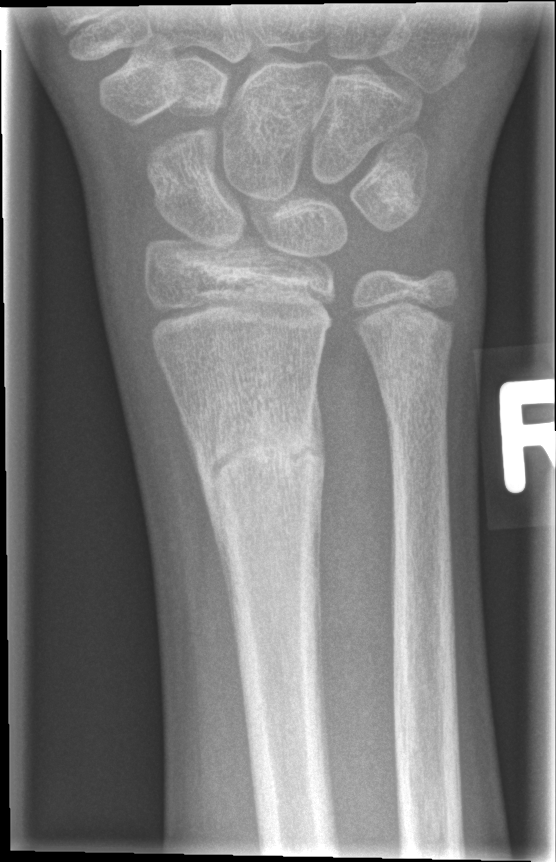 Right plain radiograph of the wrist · AP projection · acquired on Siemens —
Periosteal reaction identified at [307, 384, 327, 673]. Bone fractures — [184, 392, 330, 581]; [369, 339, 456, 427]. Osteopenia.